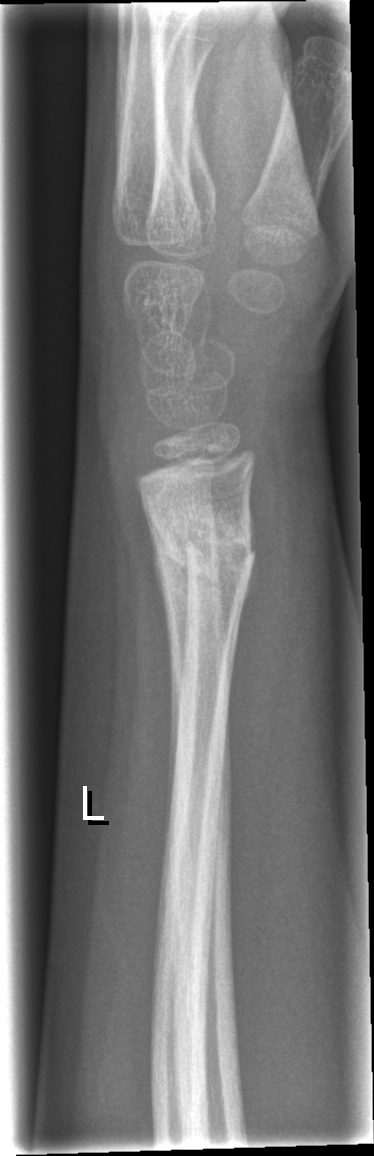 Lat view, left wrist radiograph —
- Coordinates are [x1, y1, x2, y2] in image pixels.
- Fracture: [145, 504, 258, 589].
- One periosteal new bone at [143, 516, 194, 841].